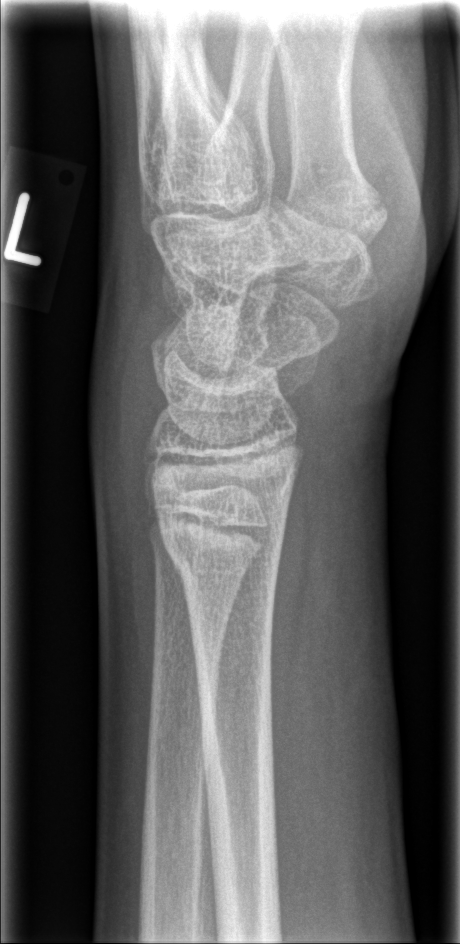

Lat projection, Lt wrist XR, 13.6-year-old male, acquired on Siemens
Q: Fracture present?
A: Bone fracture identified at [154, 515, 288, 593]